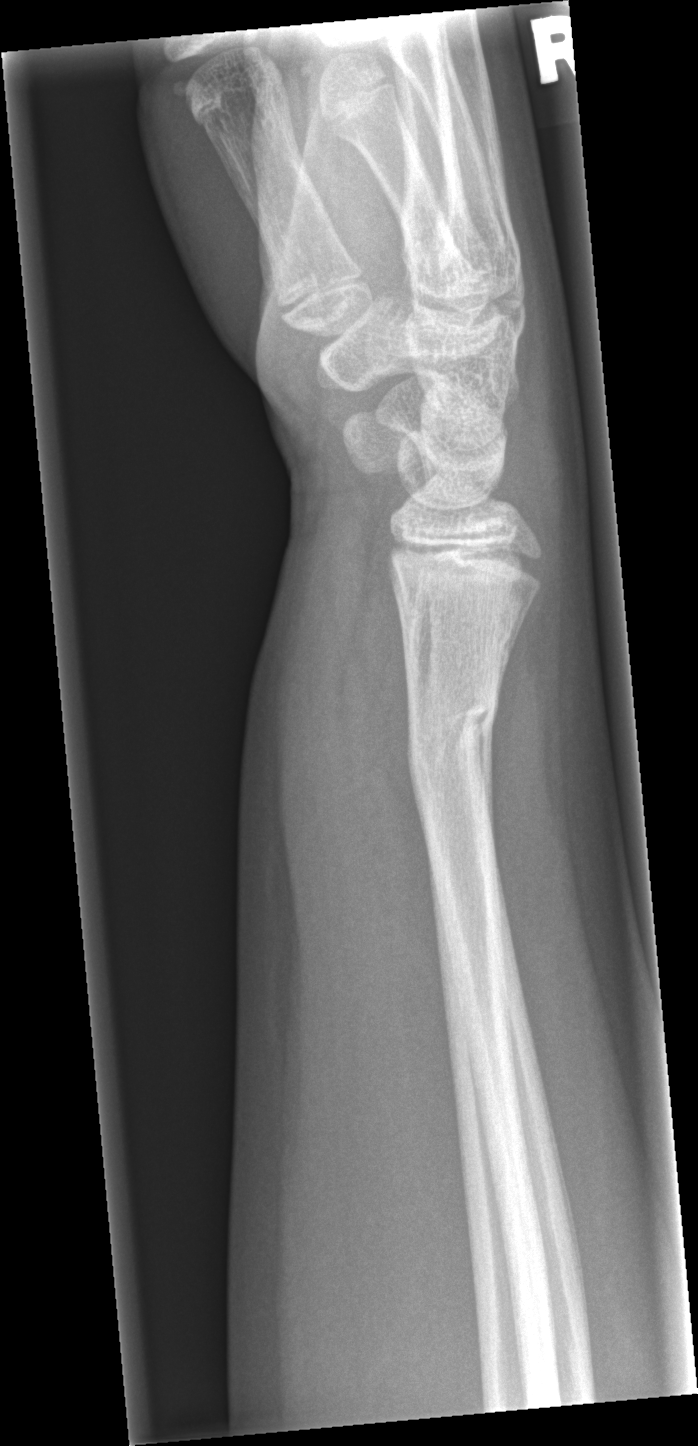 Lateral · right wrist X-ray · female, 11.2 yo · image size 698x1446.
Bone fracture — bbox(401, 685, 504, 784). One pronator quadratus fat-pad sign at bbox(321, 499, 442, 1050).